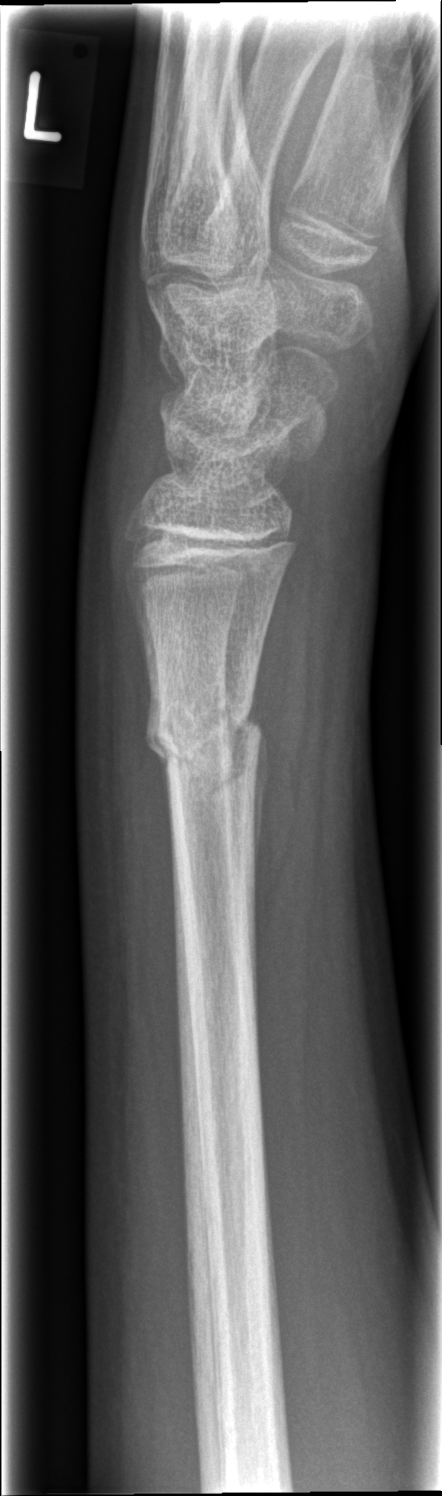 Lt wrist radiograph; lat view —
  ao: 23-M/3.1
  fracture: bbox(142, 683, 266, 784)